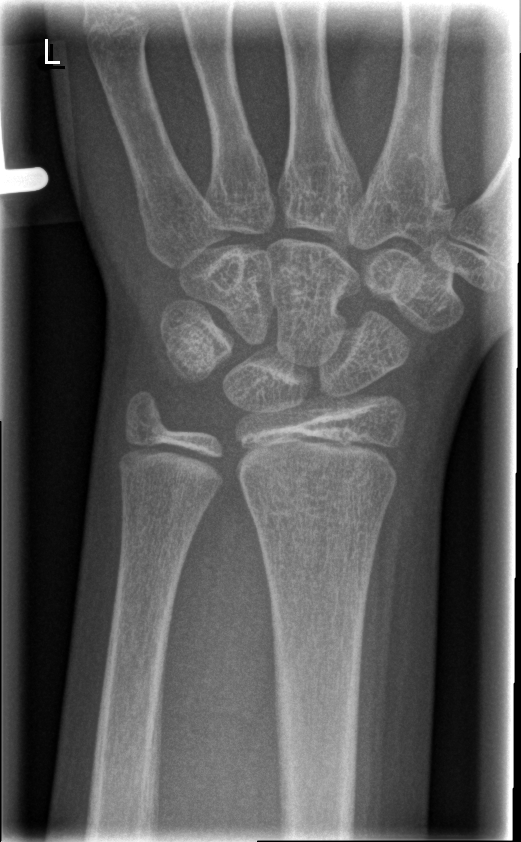
L wrist plain film, PA, 9.7y F, index exam
FINDINGS — Fracture: present but not clearly seen in this view.